Left wrist XR, lateral projection, Siemens
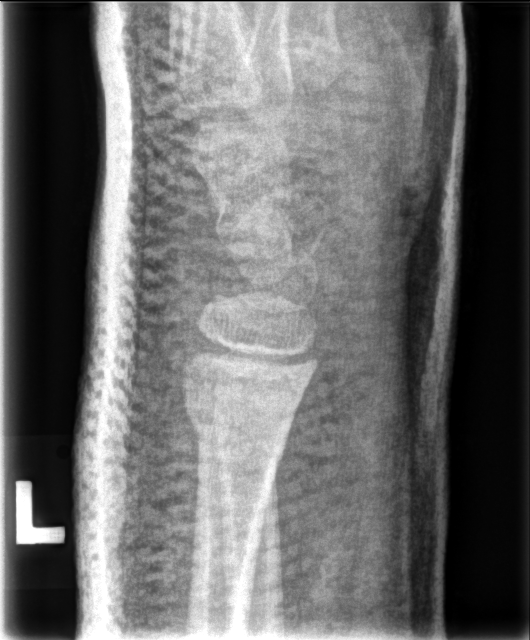
AO/OTA classification: 23r-M/2.1. Bone fracture: [x1=179, y1=380, x2=301, y2=464].